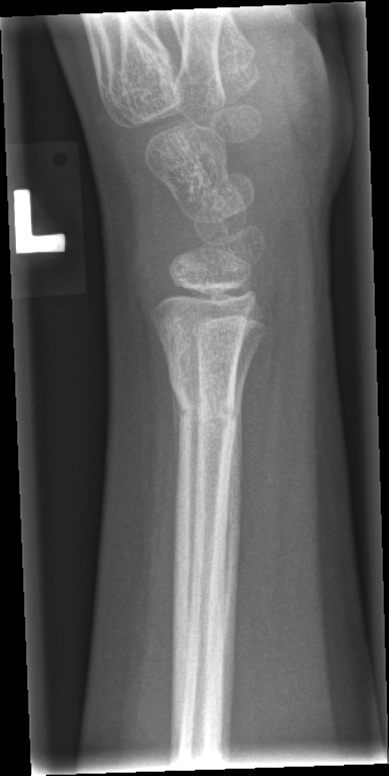
Lateral view · L wrist plain film · pediatric patient (girl, age 6.9) · image width 56.0 mm:
Fracture classified AO/OTA 23r-M/3.1.
Periosteal reaction — (left=170, top=381, right=185, bottom=514).
One Fx at (left=167, top=387, right=246, bottom=434).